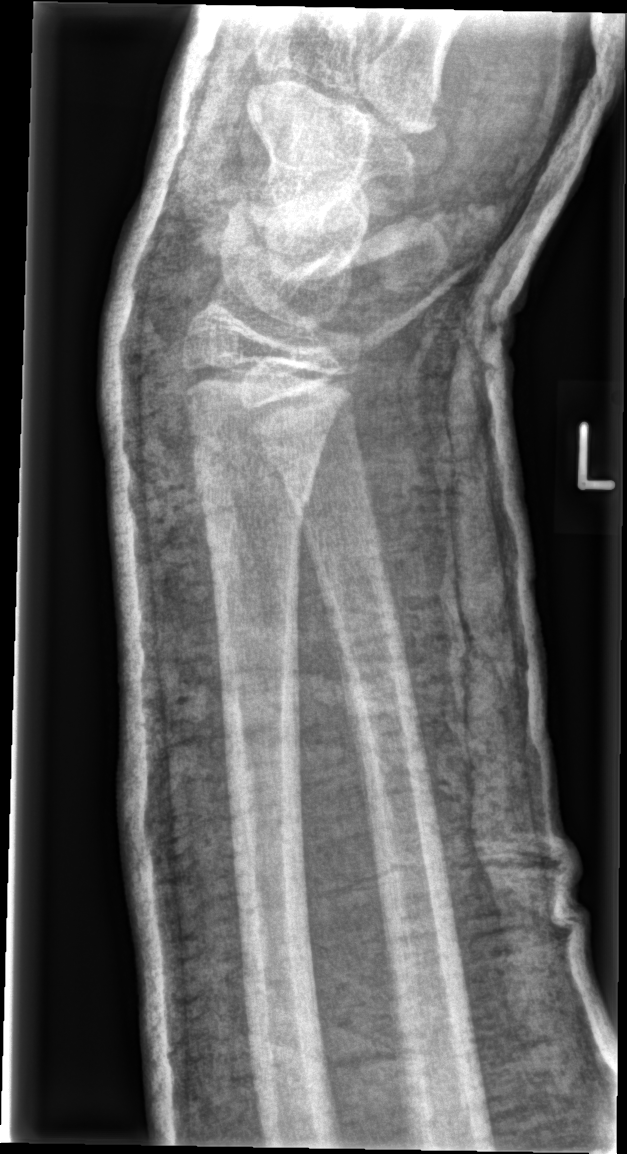

Lateral, Lt pediatric wrist radiograph, boy, 13.2 yo, follow-up —
One Fx at [189, 458, 319, 546]. AO/OTA classification: 23r-M/3.1; 23u-E/7.